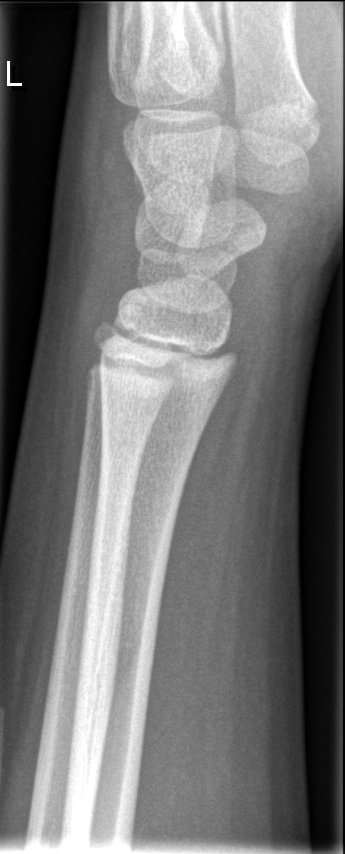 Lat · L wrist plain film
FINDINGS — Fx: none.